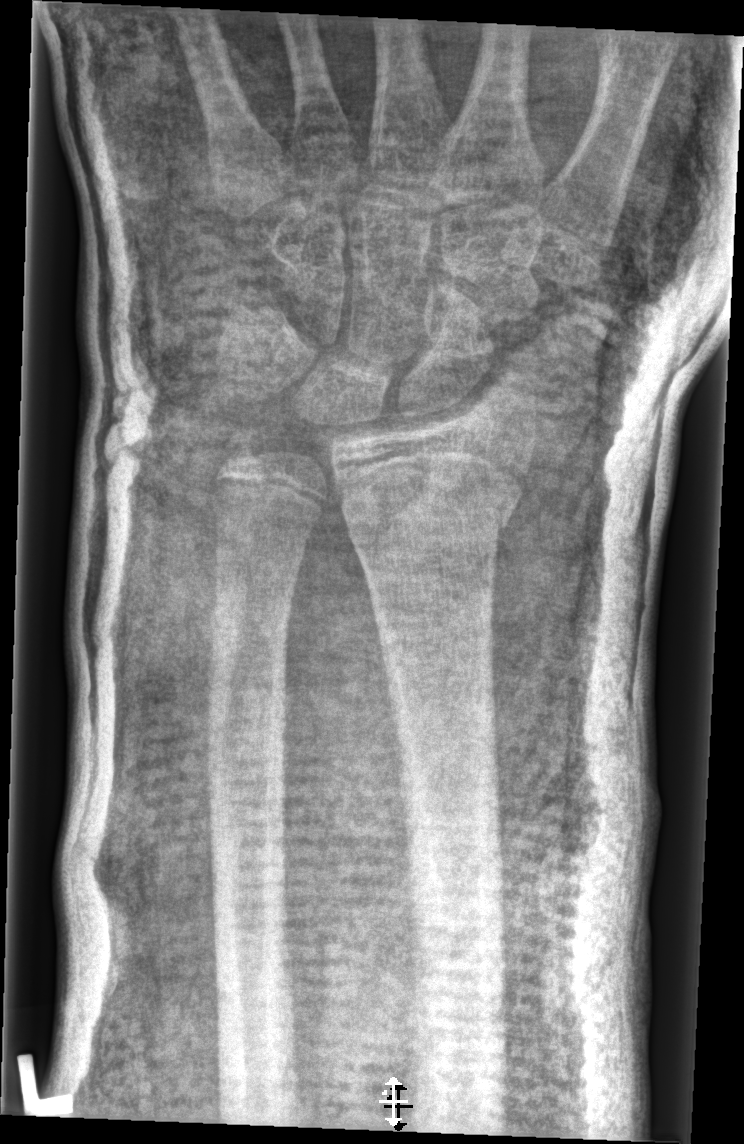 Lt pediatric wrist radiograph | PA/AP view.
AO classification: 23r-M/3.1; 23u-E/7
Fx: 337 481 525 547